Lat, right wrist radiograph, age 8.3 y, boy, in cast.

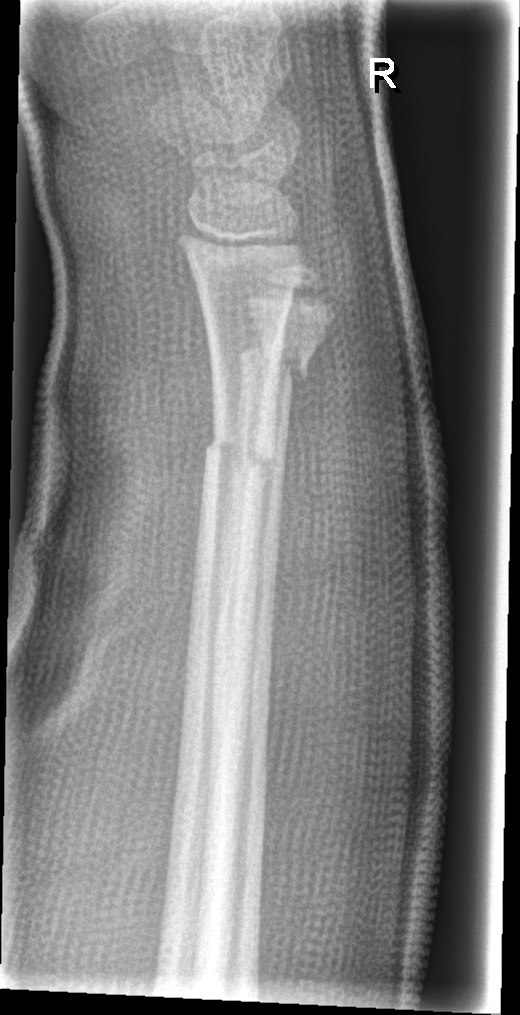

Boxes as x1,y1,x2,y2 (top-left / bottom-right, pixel units). Fracture classified AO/OTA 23-M/3.1. Two fractures at [198, 427, 278, 480], [235, 337, 313, 391].